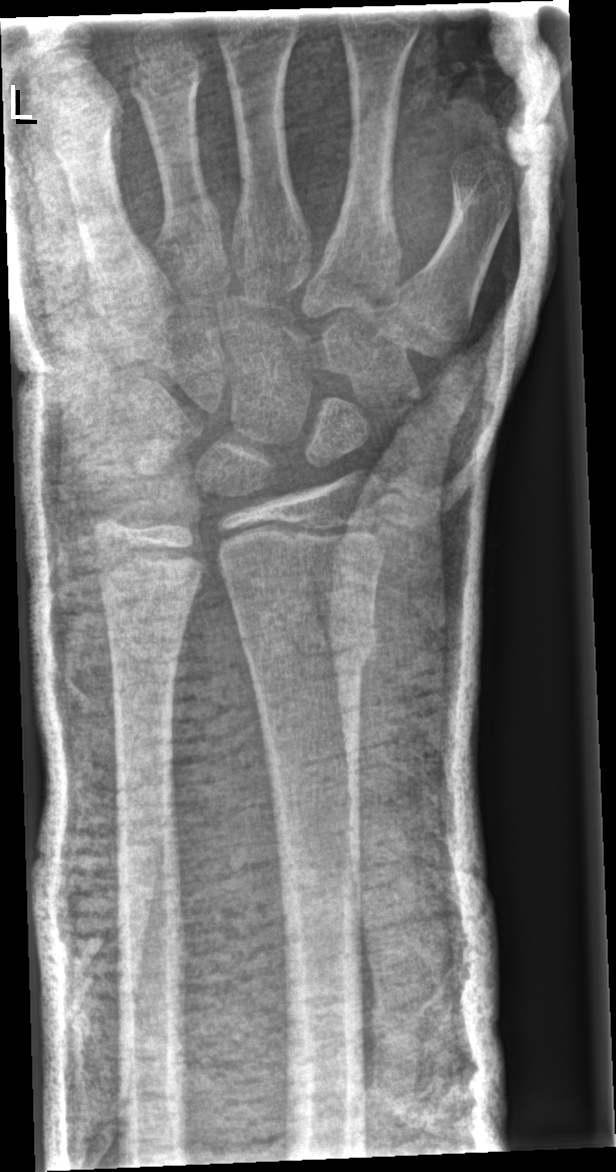
L plain radiograph of the wrist · PA/AP · age 11.4 y, male —
Fx identified at <235,604>-<381,670>. AO/OTA classification: 23r-M/3.1.